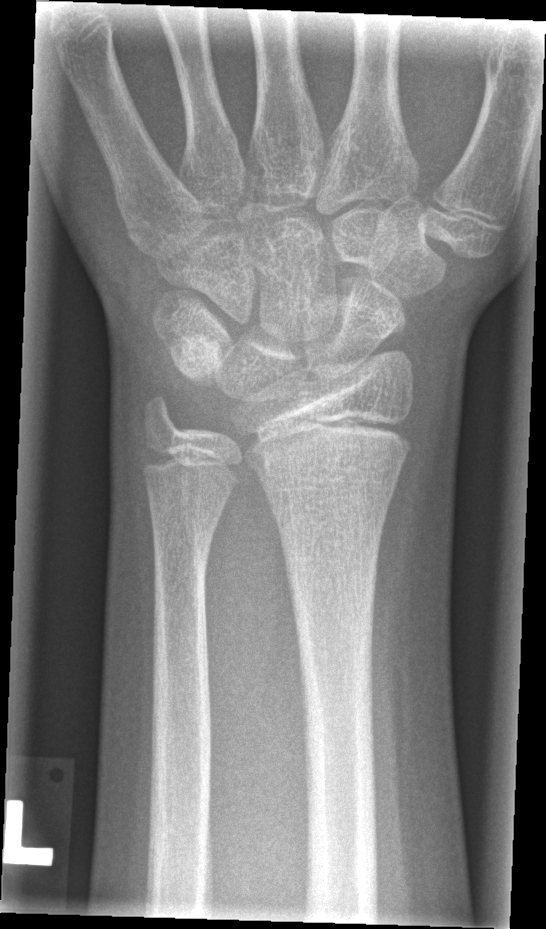 Lt wrist plain film · frontal view · 546 x 929 px:
No fracture bounding box. Decreased bone density (osteopenia).